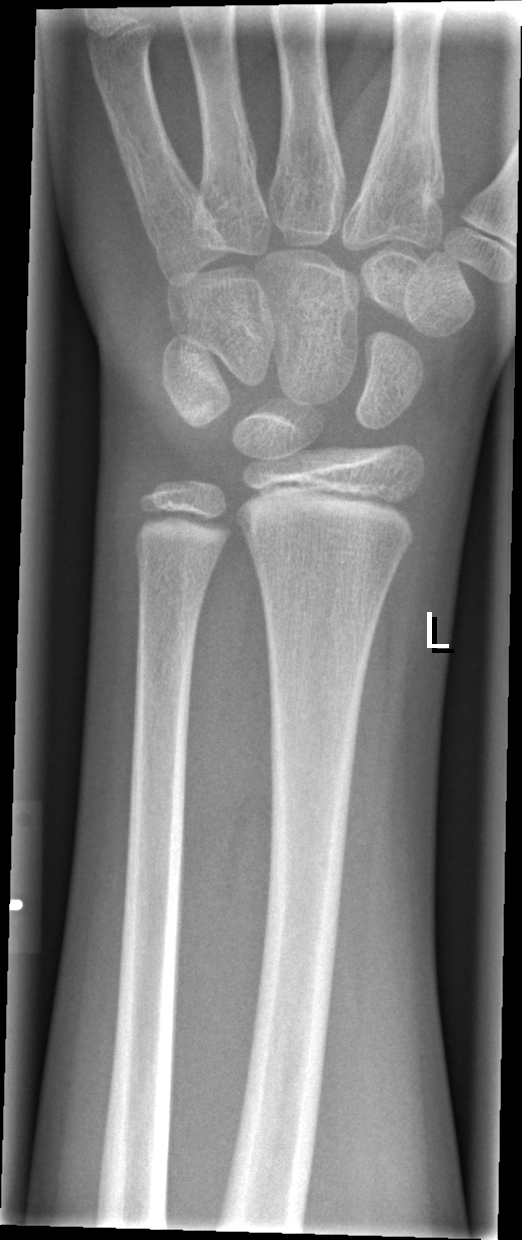

PA, left wrist radiograph, 522 x 1240 px.
* Fracture: none labeled.